Lateral · L plain radiograph of the wrist · age 6.1 y, male · image 68.3 mm wide —
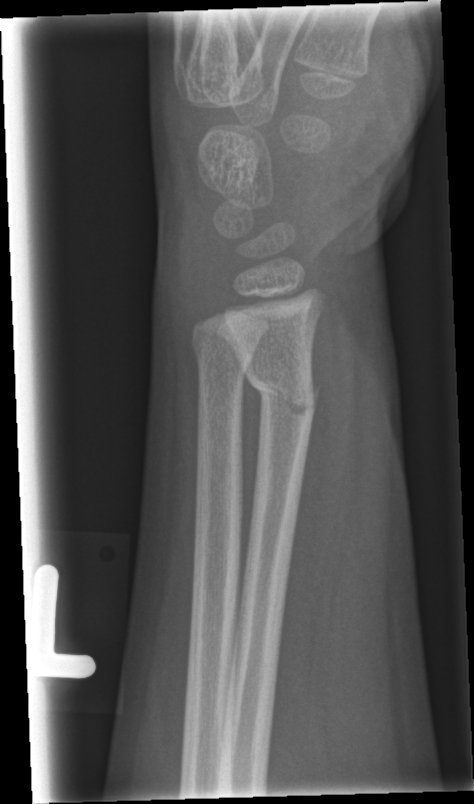 Bone fracture: 2 @ <240,353>-<323,429>, <187,327>-<261,382>